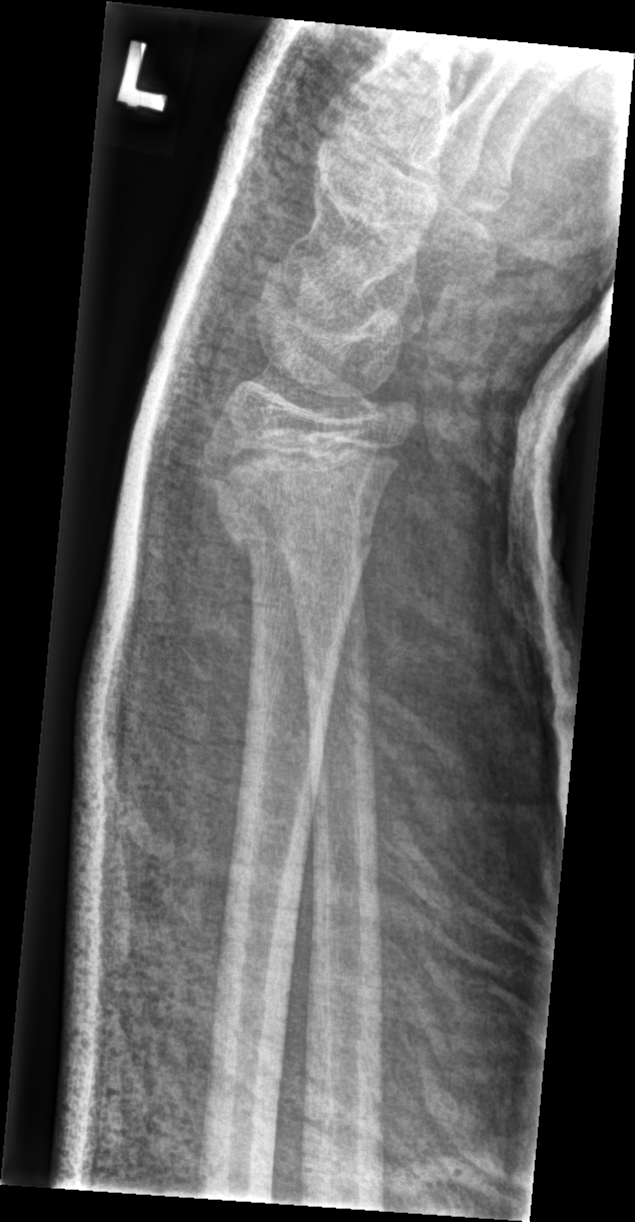
Left plain radiograph of the wrist; lat projection; pediatric patient (boy, age 14.8); imaged through cast —
Pixel coordinates, top-left origin, xyxy. One Fx at (216, 486, 380, 582).